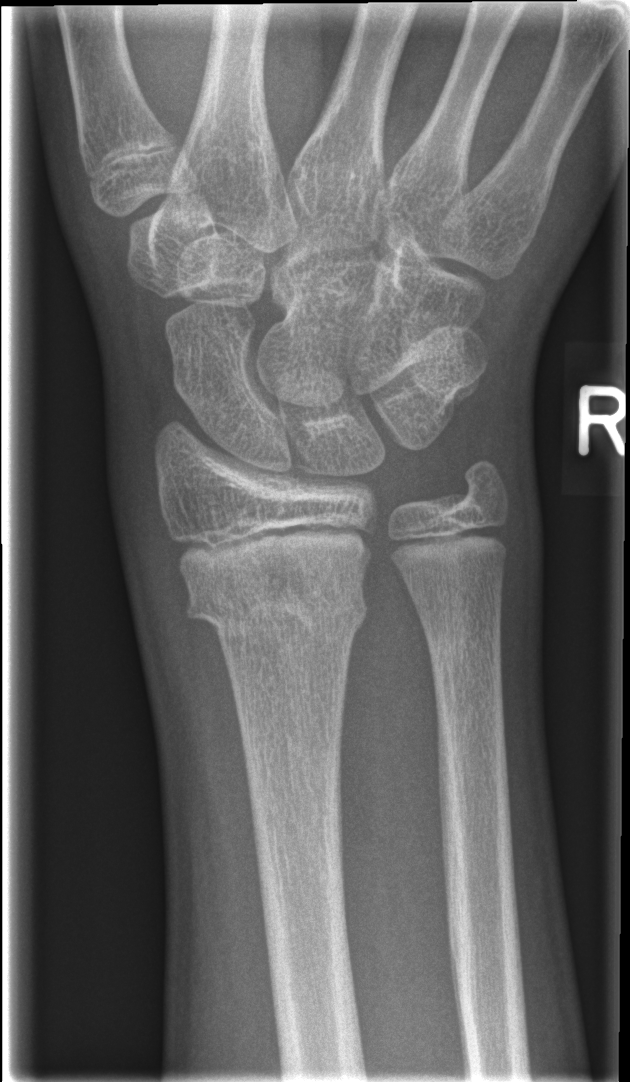 Right wrist X-ray, AP, detector: Siemens —
Fx — bbox(183, 565, 372, 647).
Fracture classified AO/OTA 23r-M/2.1.